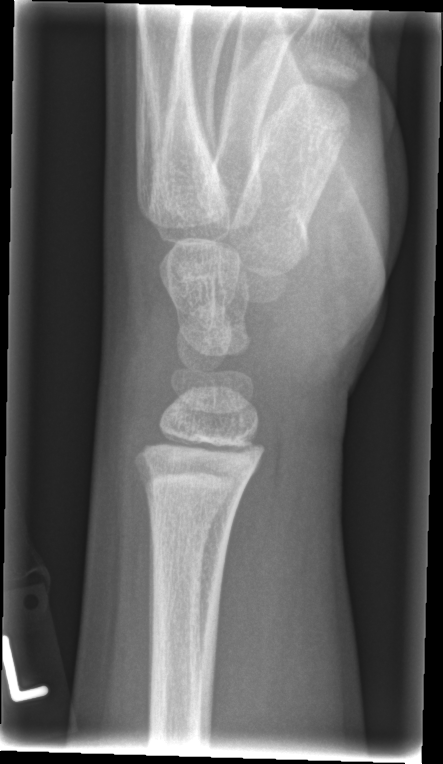

Left wrist pediatric wrist radiograph, lateral projection, image width 63.8 mm.
No Fx annotated.